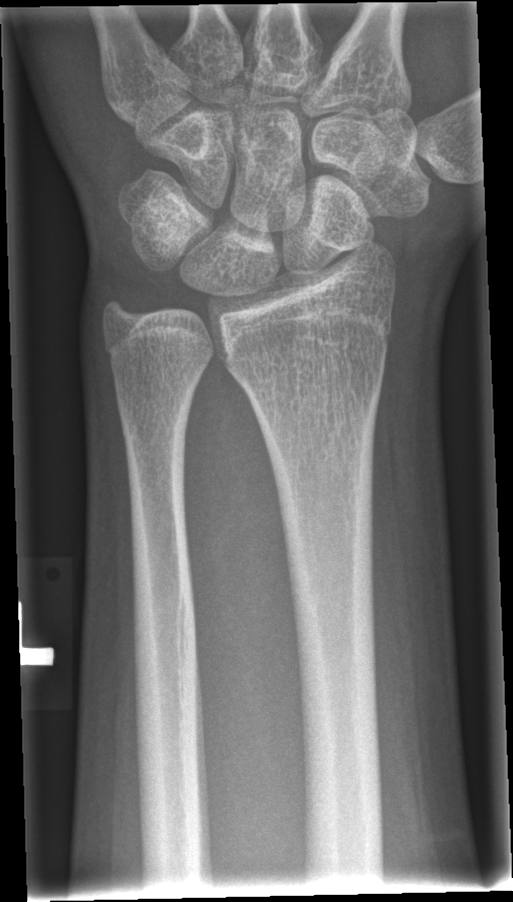
Left wrist XR · frontal view · 16.4-year-old girl —
FINDINGS — No Fx annotated.